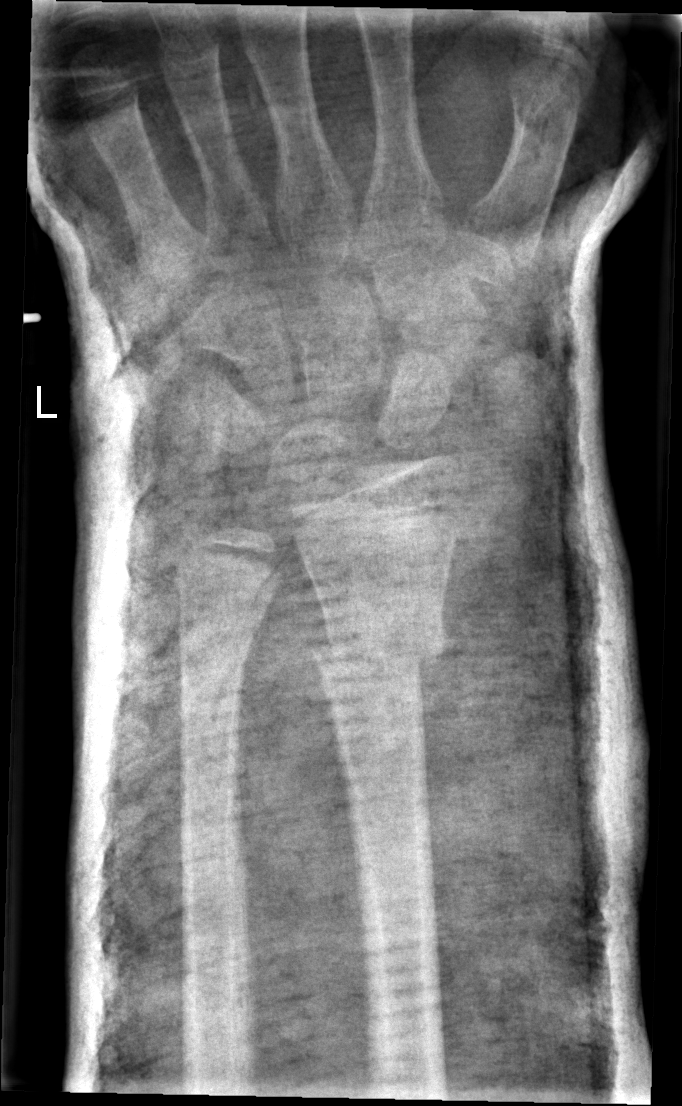

PA/AP view; L wrist radiograph; follow-up study; cast present; detector: Siemens; image 98.2 mm wide.
• Coordinates are [x1, y1, x2, y2] in image pixels.
• Fx identified at [x1=306, y1=614, x2=451, y2=682].
• AO/OTA classification: 23r-M/3.1; 23u-M/2.1.